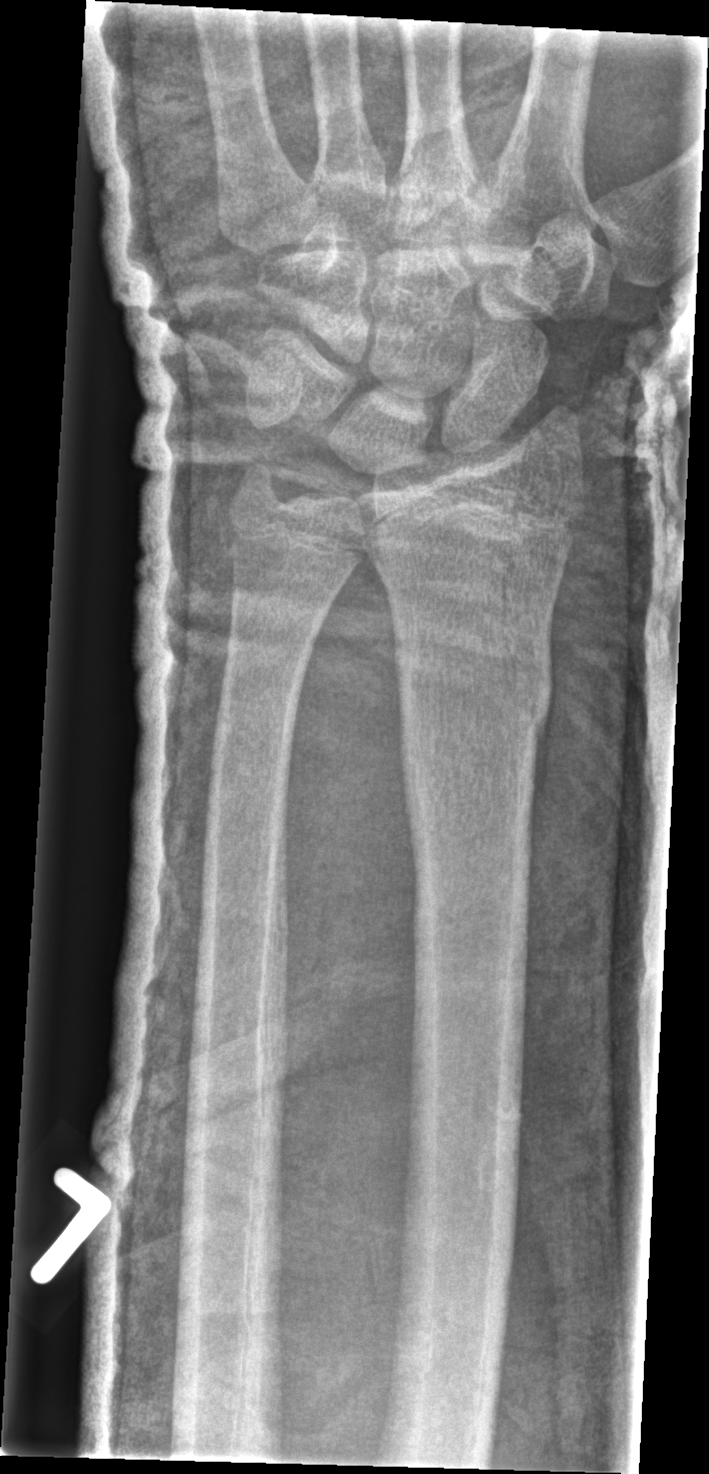
AP · left wrist XR · detector: Siemens:
FINDINGS: Fracture identified at bbox(389, 636, 557, 758).